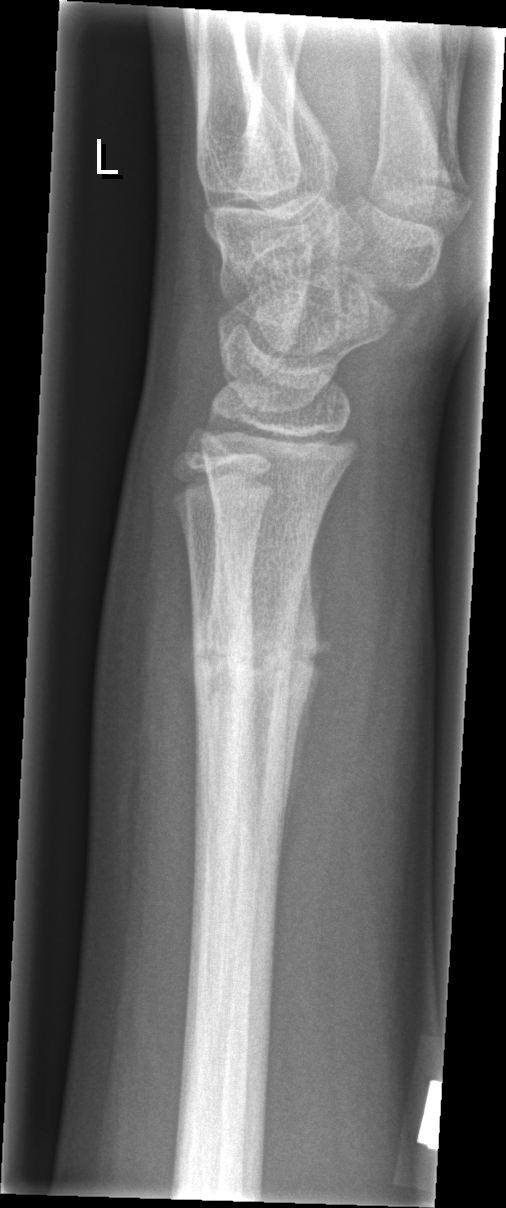
Lateral view | L plain radiograph of the wrist | follow-up study:
Bounding boxes in image-pixel xyxy.
Periosteal new bone — [277, 542, 326, 850].
Fracture classified AO/OTA 23r-M/3.1.
Fx identified at [193, 613, 309, 701].